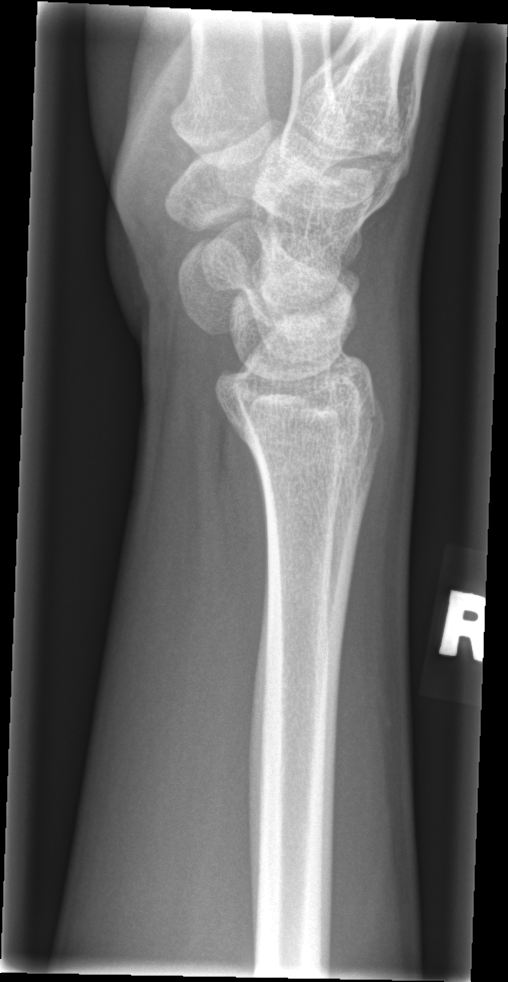 Right wrist radiograph, lateral projection, detector: Siemens —
No Fx annotated.